Posteroanterior view · left pediatric wrist radiograph · boy, 11.1 yo: 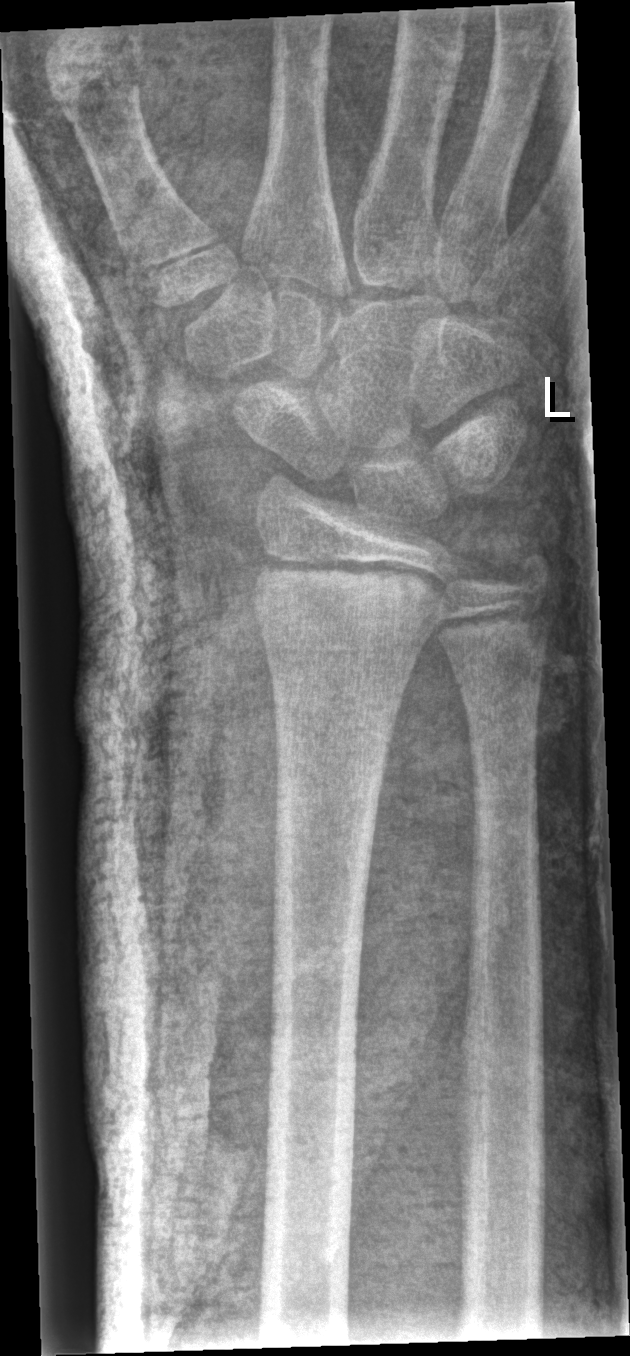

• Fx — (246, 547, 451, 656).
• AO code 23r-E/2.1; 23u-E/7.